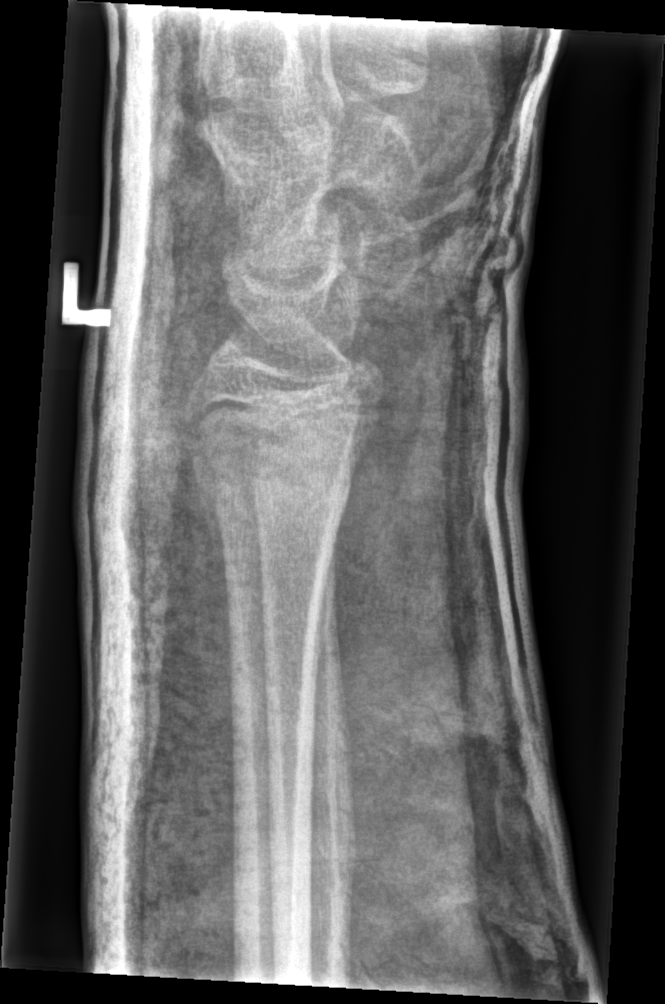 Lat view | left wrist plain radiograph of the wrist | 15.1-year-old boy | 95.8 mm image width
Findings: AO code 23r-M/3.1; 23u-E/7. Fracture — [183, 433, 357, 522].